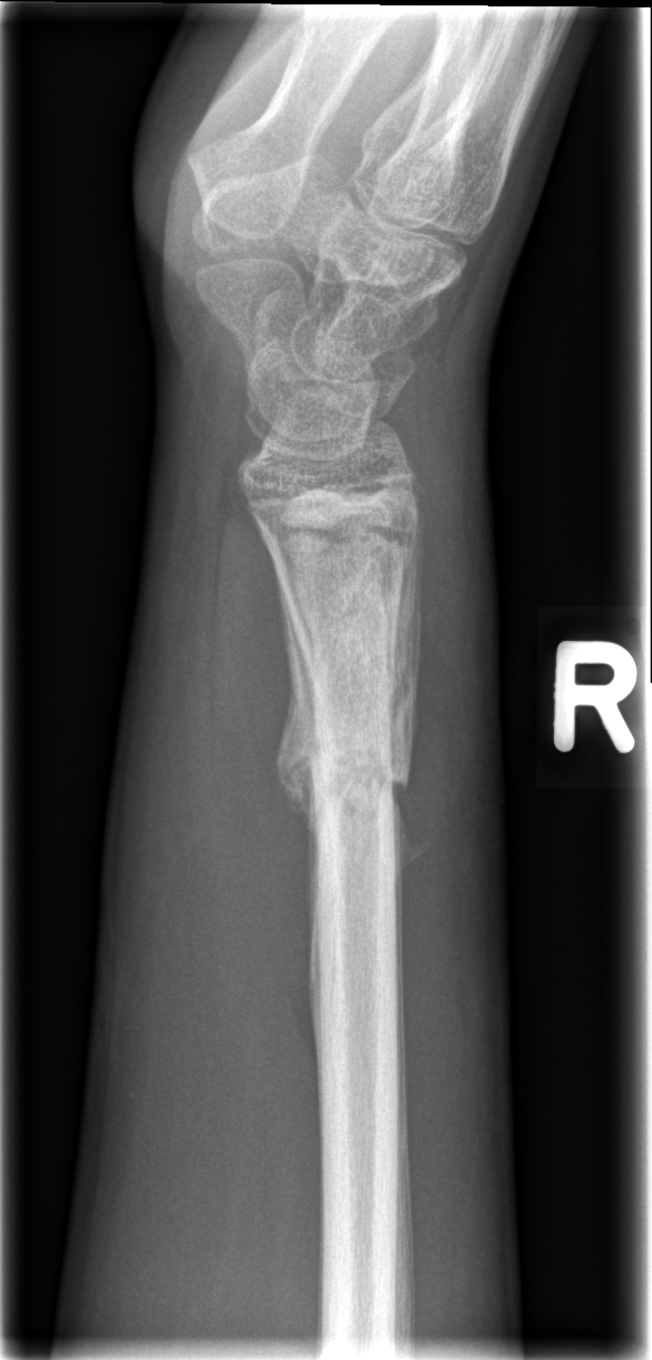
Lateral, right wrist pediatric wrist radiograph, boy, 14.9 yo, follow-up study, detector: Siemens —
Coordinates are [x1, y1, x2, y2] in image pixels. AO code 23-M/3.1. Osteopenic. Fracture — (left=288, top=723, right=411, bottom=823). Periosteal reaction identified at (left=386, top=511, right=430, bottom=1067), (left=276, top=595, right=319, bottom=885).